Posteroanterior projection | left wrist radiograph | pediatric patient (male, age 6.5) | cast in situ — 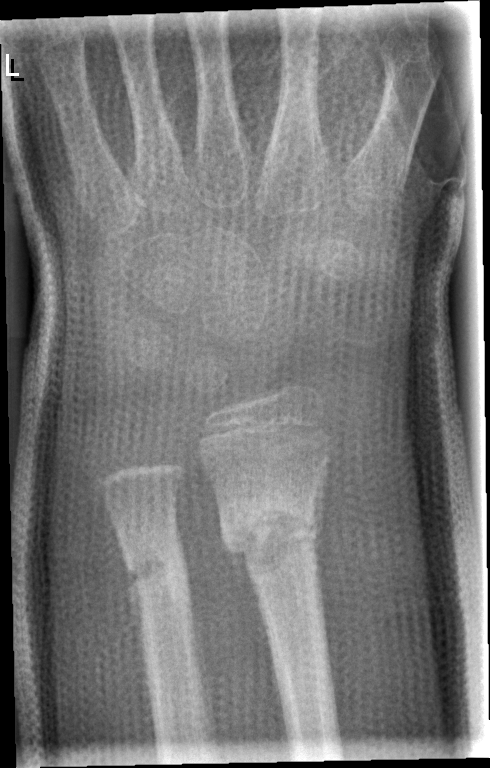 Two Fx at bbox(218, 484, 322, 570), bbox(111, 543, 191, 607).